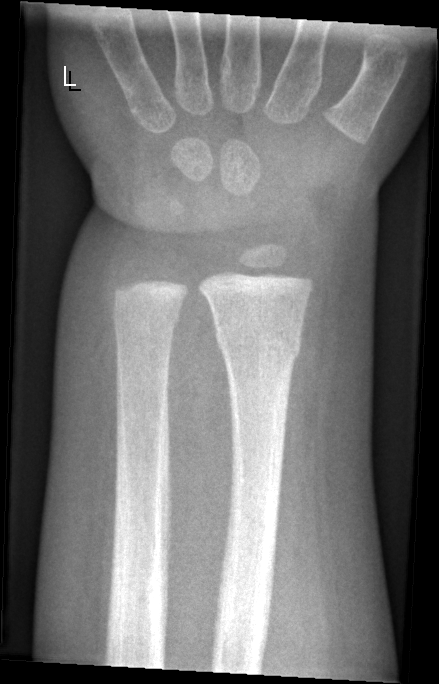

AP view | L pediatric wrist radiograph | female, 1.2 yo | 63.2 mm image width.
{"_coords": "bounding boxes in image-pixel xyxy", "ao": "23-M/3.1", "fracture": "1 @ [213, 316, 302, 363]"}